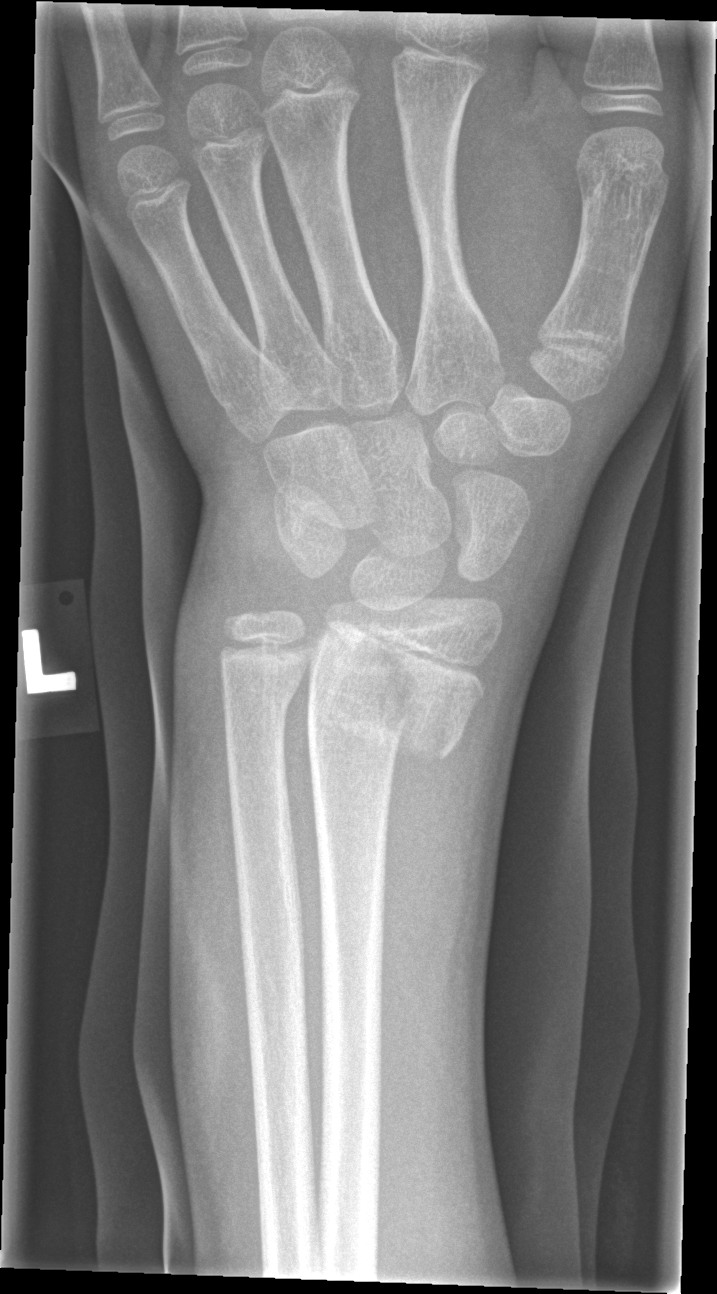
Left wrist radiograph · PA view · age 10.4 y, male
- Two fractures at [x1=302, y1=643, x2=491, y2=772], [x1=219, y1=672, x2=298, y2=722].
- AO code 23r-M/3.1; 23u-M/2.1.